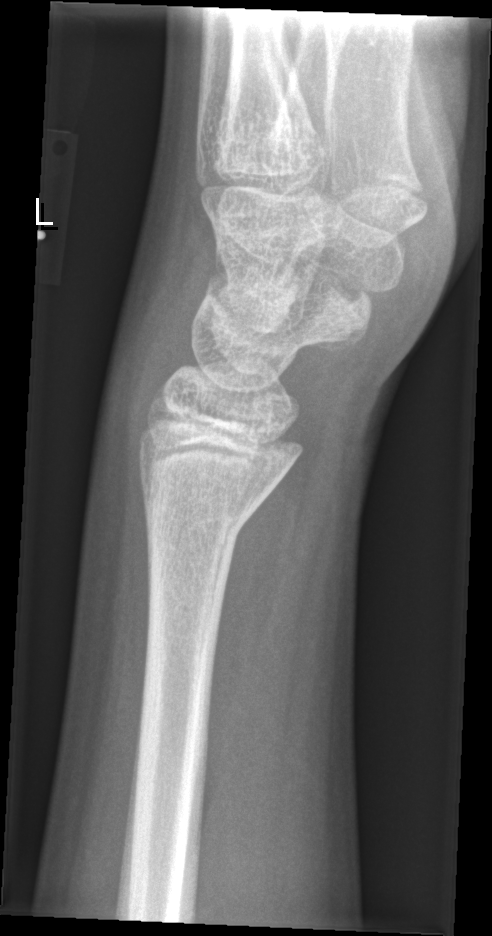

Lateral, left wrist pediatric wrist radiograph, image 70.8 mm wide:
FINDINGS: Bone fracture: (140, 479, 261, 561). AO/OTA classification: 23r-M/2.1.